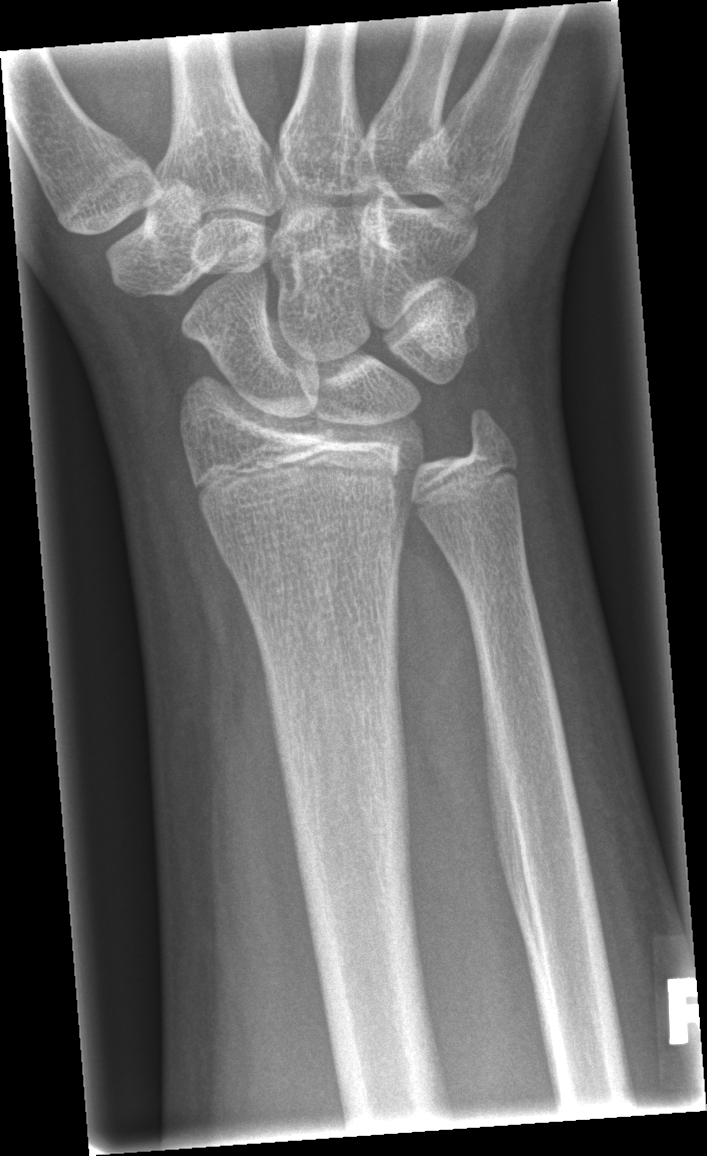

AP view; right wrist X-ray; detector: Siemens; image size 707x1156
* No fracture annotation.